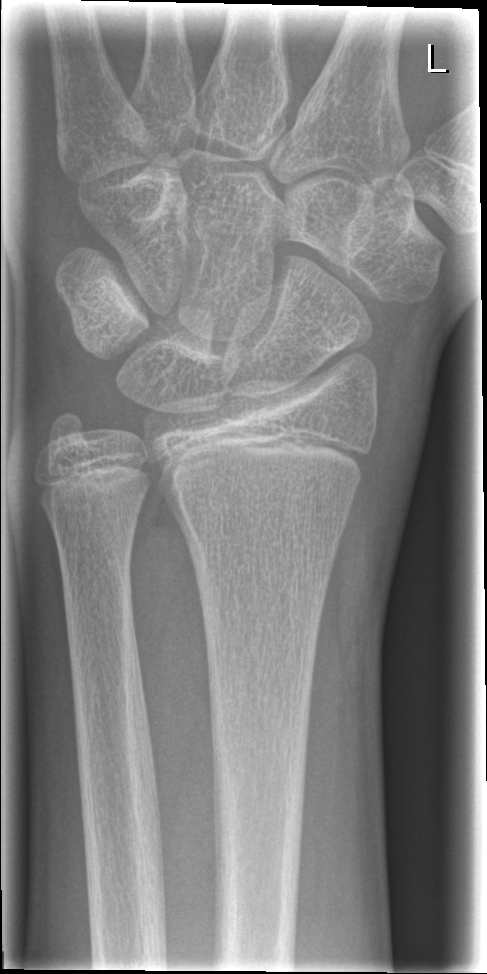
Lt wrist X-ray · PA/AP view · boy, 14.2 yo · index exam:
Findings: AO code 23r-M/2.1. Fx present but not clearly seen in this view.